L wrist X-ray, PA projection, male, 16.7 yo, cast in situ, 106.6 mm image width.
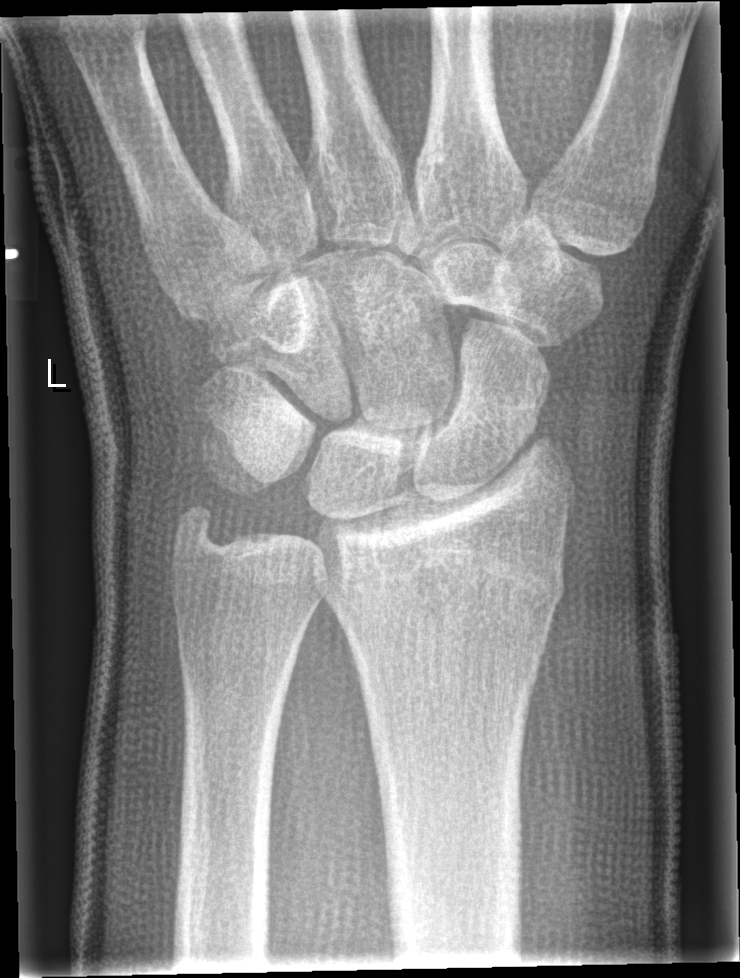
AO/OTA classification: 23r-M/2.1; 23u-E/7.
Fx — bbox(319, 503, 577, 621), bbox(163, 503, 229, 575).